PA/AP projection · Lt wrist plain film · female, 7 yo —
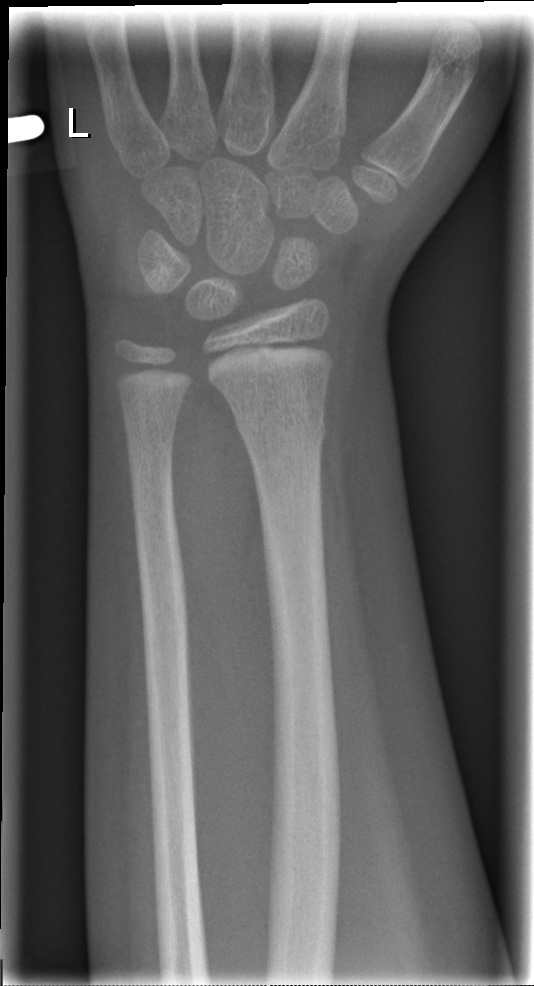 Bounding boxes in image-pixel xyxy. Fx: [234, 408, 329, 452]. Fracture classified AO/OTA 23r-M/2.1.